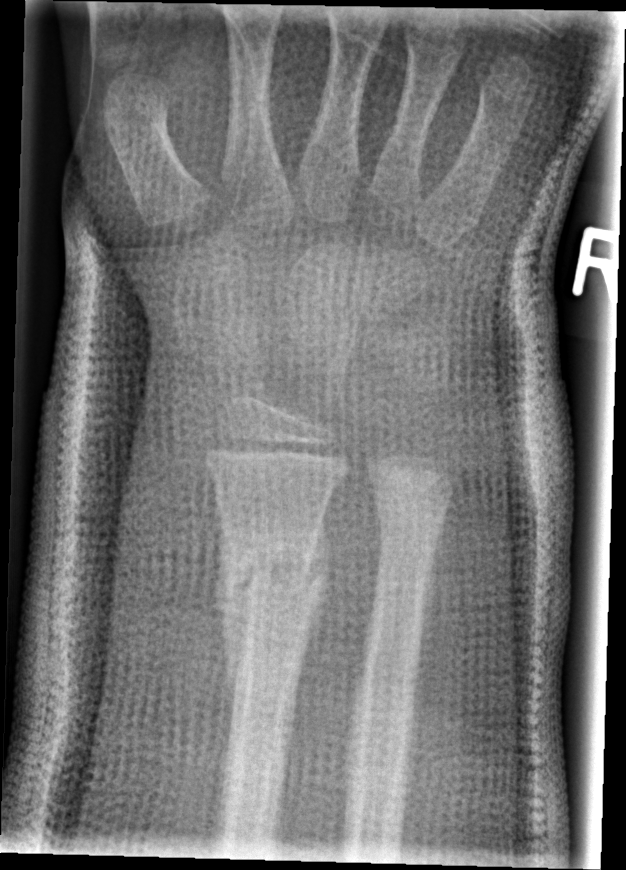

R pediatric wrist radiograph · PA view · follow-up study · cast present —
Two periosteal reaction at [x1=207, y1=520, x2=243, y2=708], [x1=308, y1=519, x2=332, y2=622]. Bone fracture identified at [x1=213, y1=527, x2=331, y2=624] [x1=369, y1=473, x2=457, y2=527]. AO code 23r-M/3.1; 23u-M/2.1.